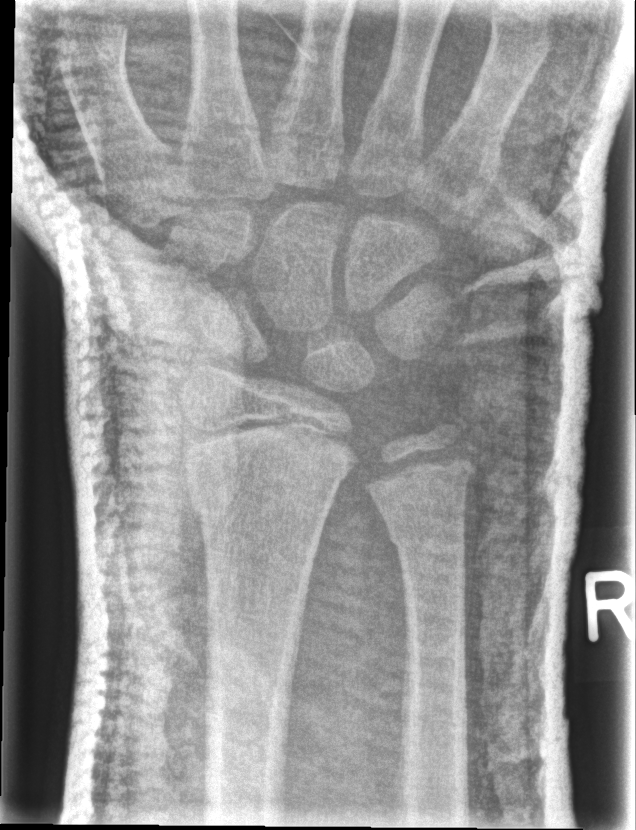

PA view, R wrist radiograph, 9.2-year-old boy, follow-up, imaged through cast —
(pixel coordinates, top-left origin, xyxy)
Fracture: (left=188, top=473, right=347, bottom=557) (left=385, top=504, right=470, bottom=573)
AO classification: 23r-M/3.1; 23u-M/2.1